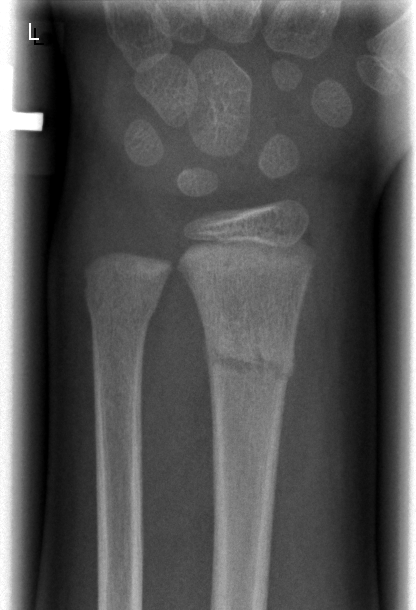

Lt pediatric wrist radiograph, frontal, pediatric patient (girl, age 6.6) —
Fx = (left=201, top=317, right=298, bottom=389); (left=80, top=278, right=160, bottom=328)
AO/OTA = 23r-M/3.1; 23u-M/2.1